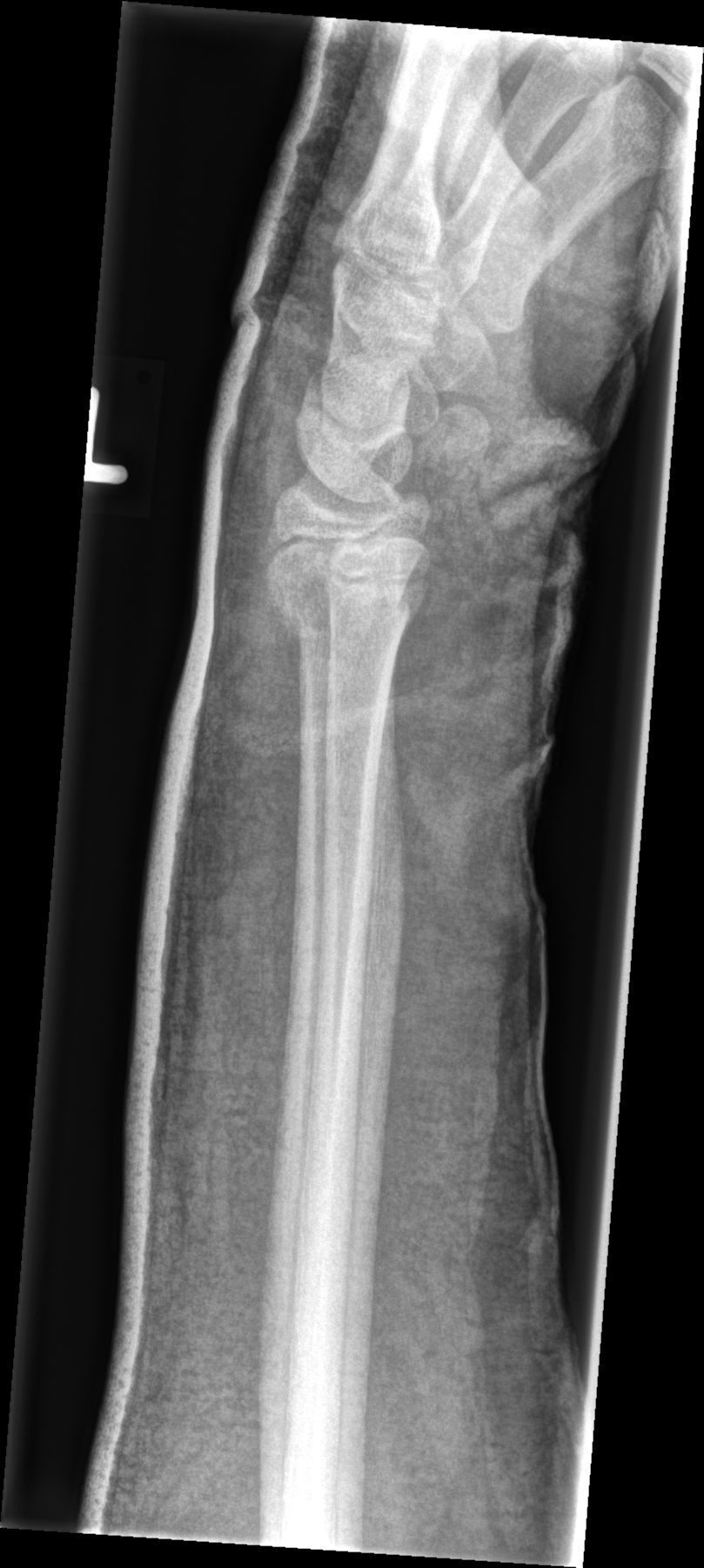 Lateral view | L plain radiograph of the wrist | subsequent exam | imaged through cast | image size 704x1568.
Findings: Bone fracture: (261, 568, 417, 644).